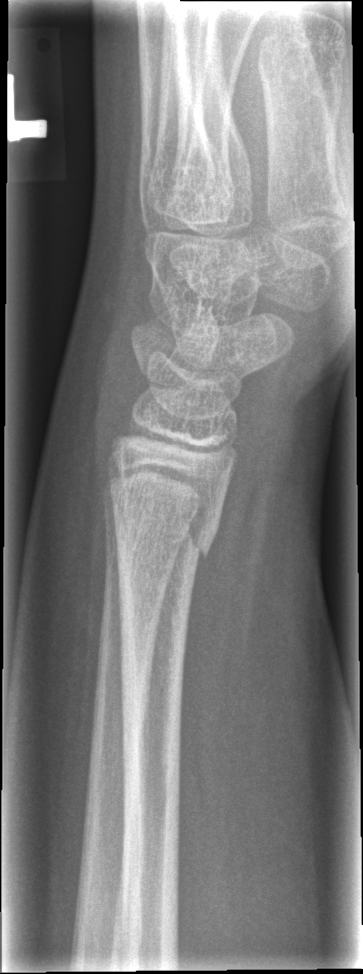

Lat projection, left wrist radiograph, age 9.3 y, girl —
Findings: (pixel coordinates, top-left origin, xyxy) Fx identified at bbox(112, 505, 226, 571). AO code 23r-M/3.1.